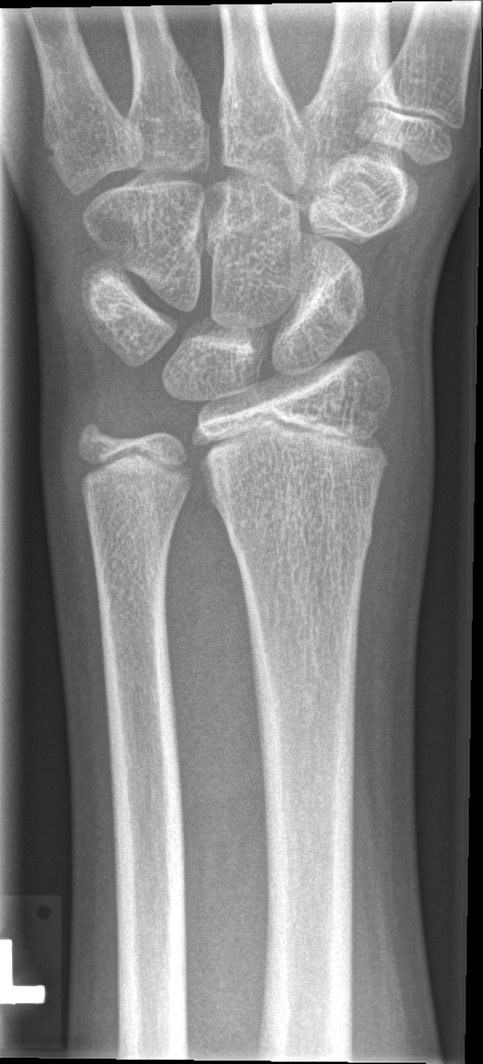

L pediatric wrist radiograph | PA projection | pediatric patient (male, age 12.9) | Siemens | image width 69.6 mm.
(bounding boxes in image-pixel xyxy)
Fx: bbox(222, 502, 377, 562)
AO code: 23r-M/2.1